Right wrist XR · frontal · presentation radiograph:
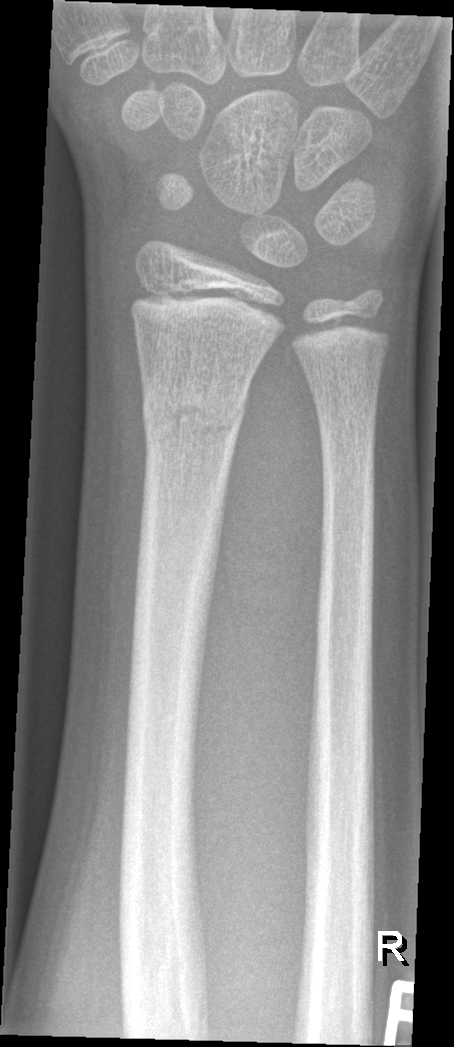
- Fracture — 138,379,249,448.
- AO code 23r-M/3.1.